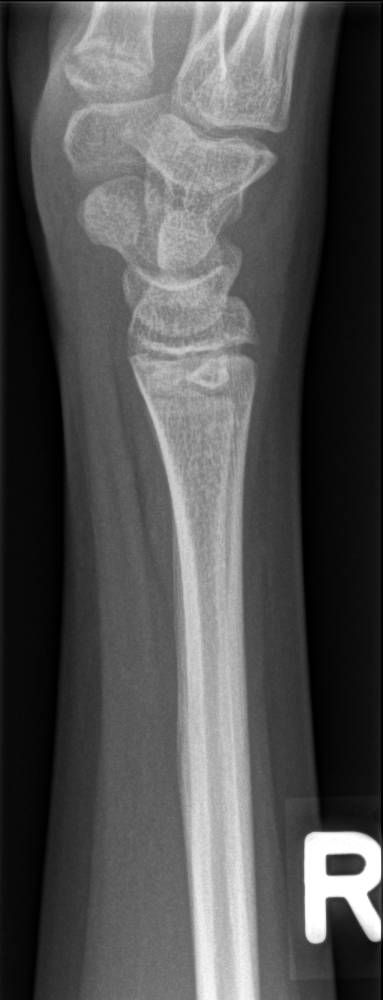 Lateral, right wrist radiograph —
Fracture classified AO/OTA 72B(b).
Fx: present but not clearly seen in this view.